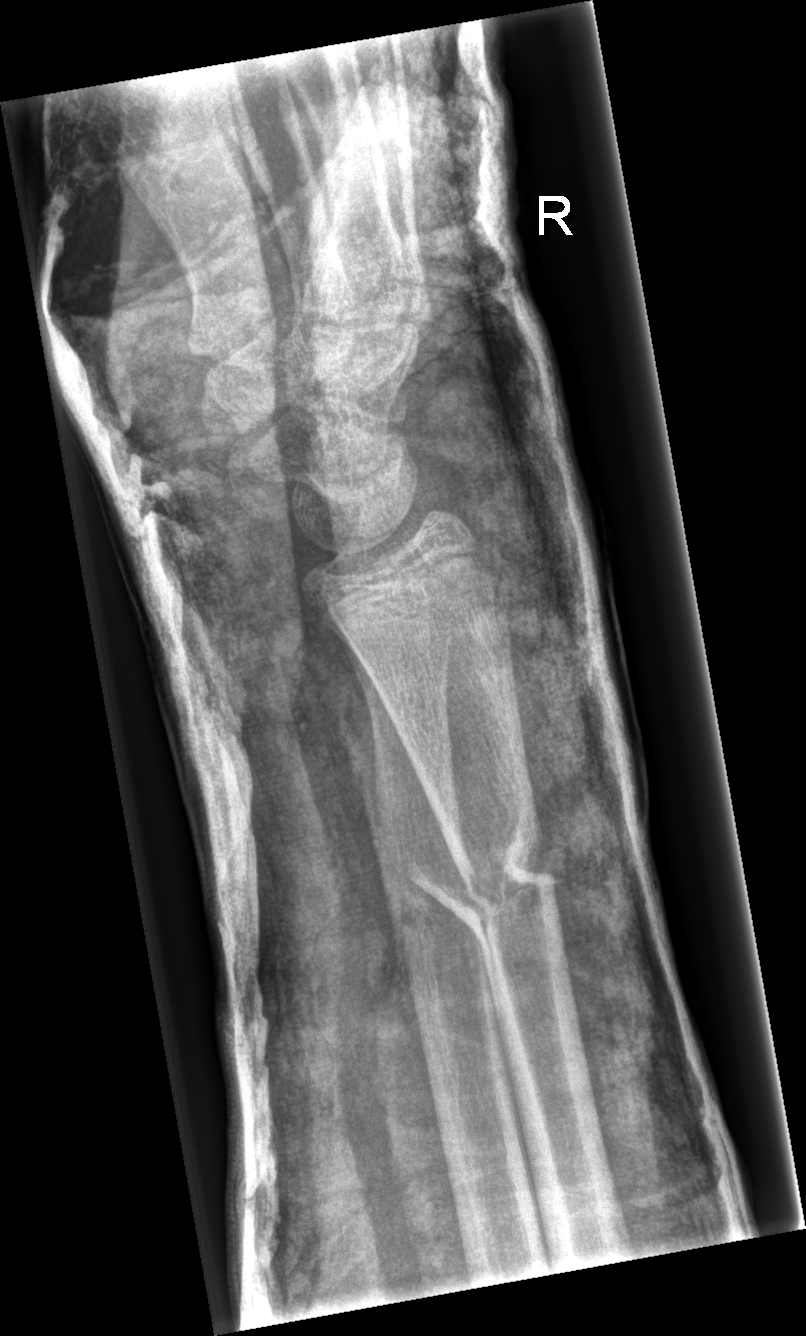

R wrist radiograph; lat view; pediatric patient (male, age 14.2); 806 by 1336 pixels:
Two Fx at 404,812,563,973 | 383,882,483,950.
AO code 23-M/3.1.